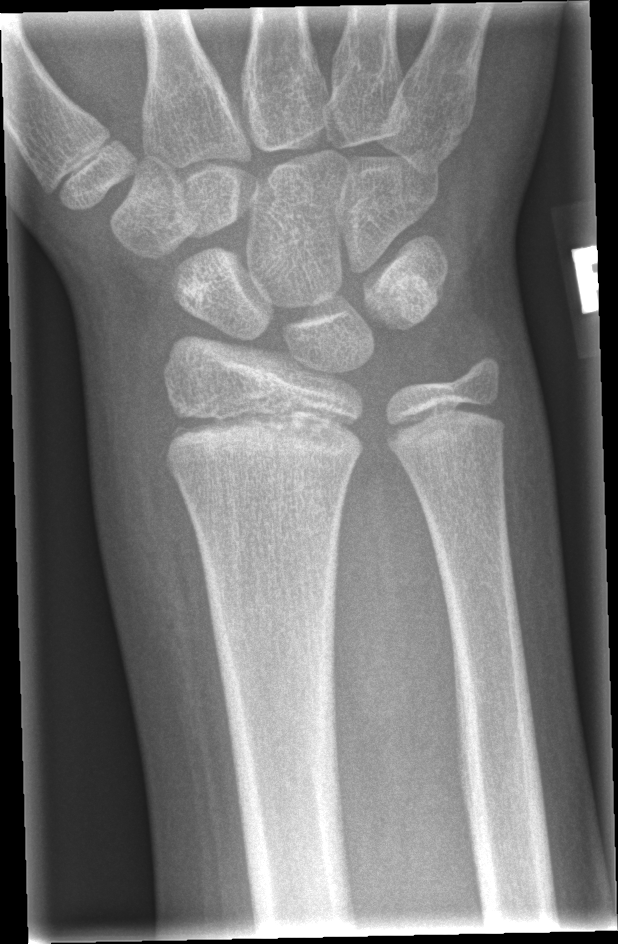 PA/AP | right wrist plain film | 10.8-year-old male | 89.0 mm image width.
Boxes as x1,y1,x2,y2 (top-left / bottom-right, pixel units). Soft-tissue swelling: <85,339>-<221,727>. Fx identified at <153,403>-<366,485>. AO/OTA classification: 23r-E/2.1.